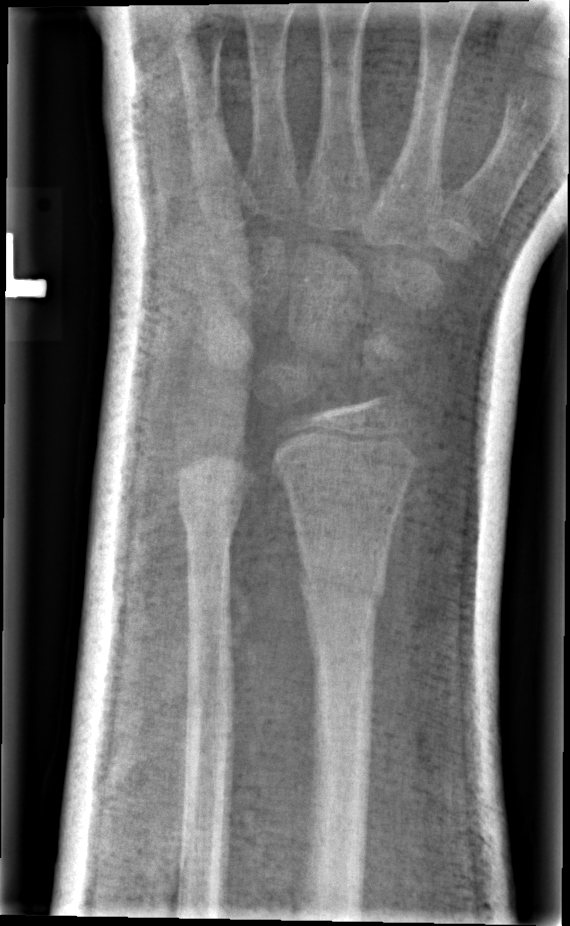

Lt wrist XR | PA view | age 6.7 y, female | cast in situ | image size 570x926
• Pixel coordinates, top-left origin, xyxy.
• Bone fracture identified at 296 538 395 622; 175 493 246 547.